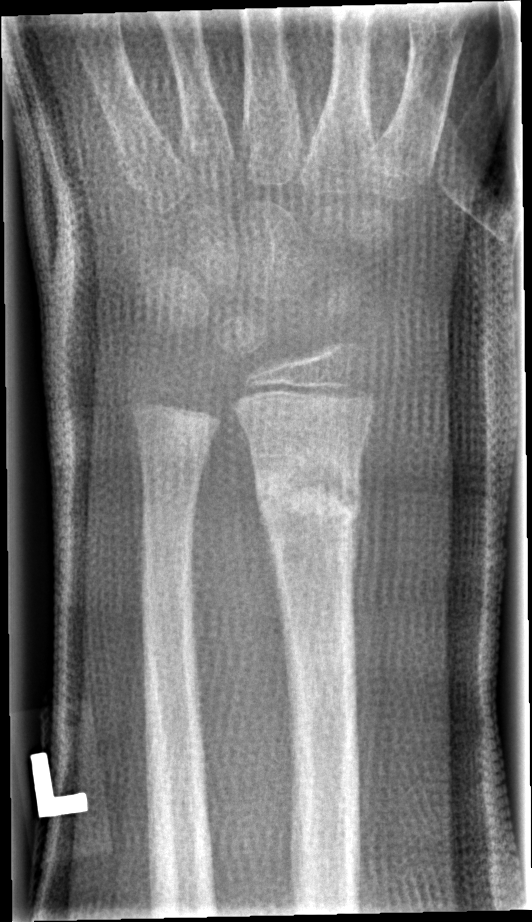
PA/AP view; left wrist plain film; female, 5 yo; in cast
Bounding boxes in image-pixel xyxy. Fx identified at 249 451 367 544.